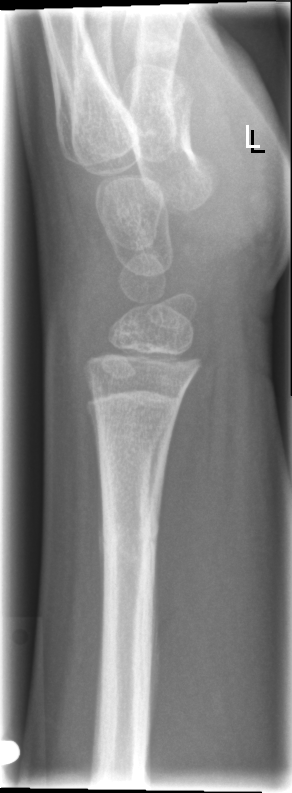
Left wrist plain film; lat; 292 x 793 px
{
  "fracture": "97,502,160,567",
  "osteopenia": "present"
}